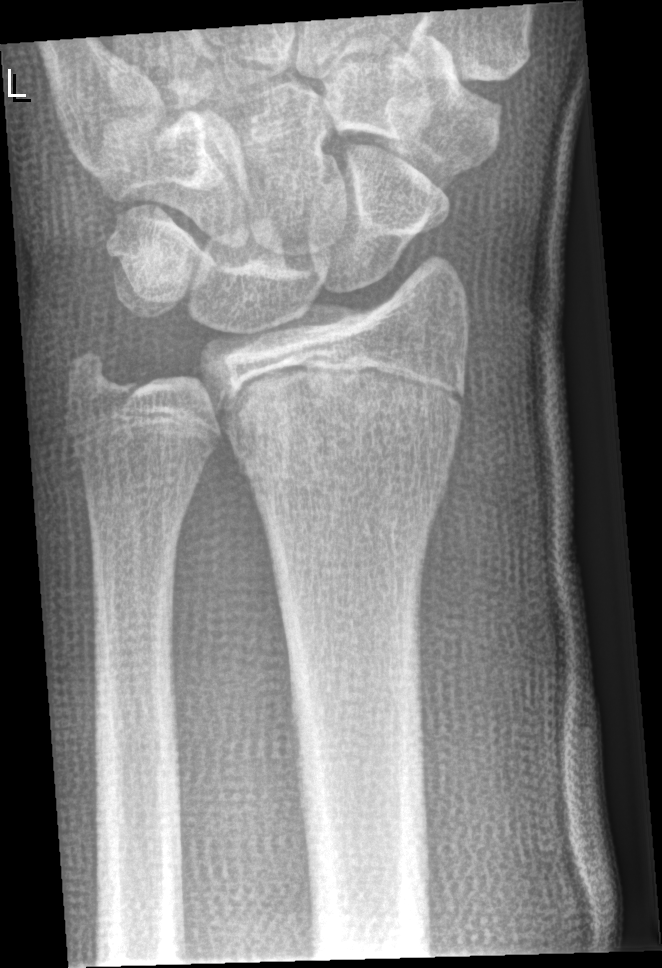 AP view · left wrist XR · boy, 16 yo · imaged through cast.
Findings: Bone fracture: [x1=231, y1=373, x2=457, y2=487]; [x1=62, y1=352, x2=146, y2=428]. AO/OTA classification: 23r-E/2.1; 23u-E/7.